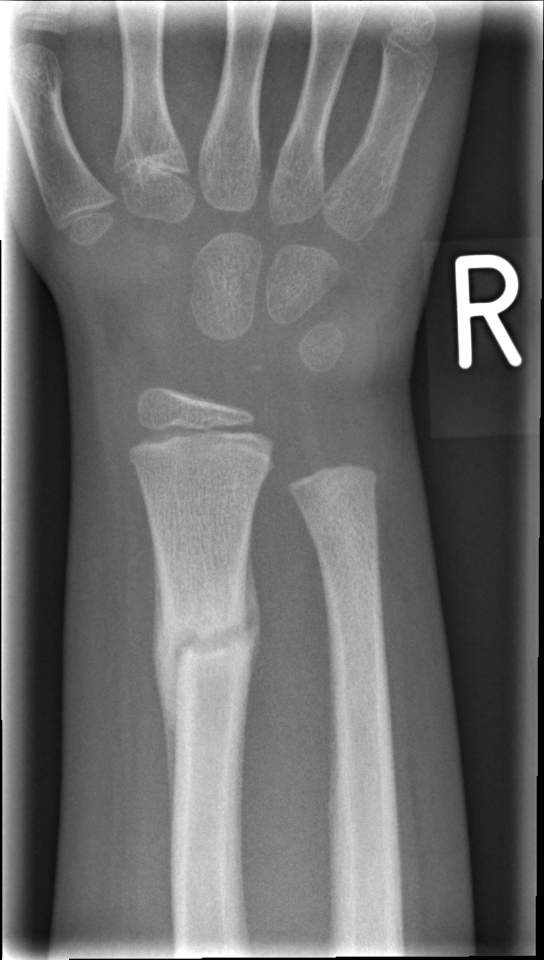

Right wrist radiograph · frontal · follow-up · detector: Siemens · image size 544x960
Reduced bone mineral density.
One Fx at (154, 605, 260, 676).
Two periosteal thickening at (145, 574, 184, 832) (239, 540, 267, 651).